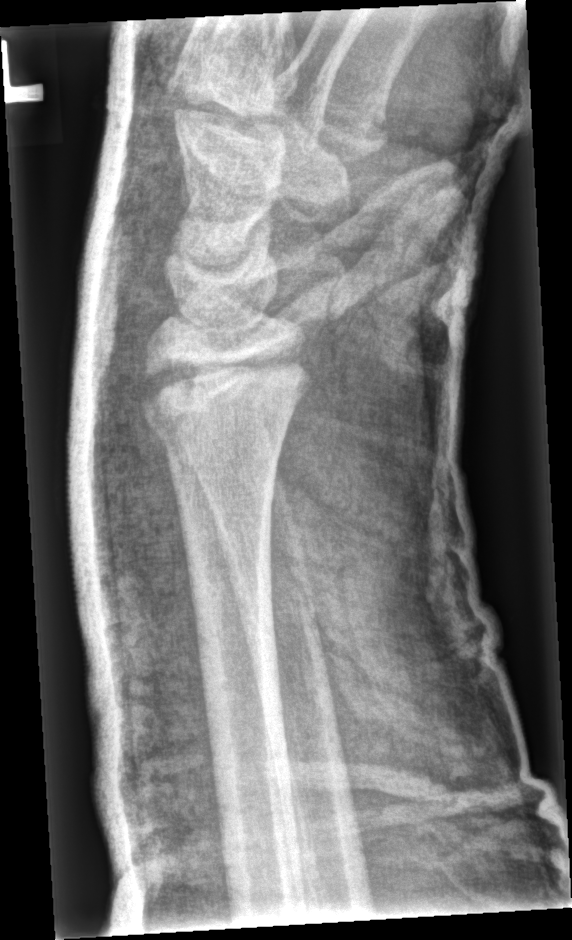

Lat; left wrist XR; girl, 13.3 yo.
Coordinates are [x1, y1, x2, y2] in image pixels. AO/OTA classification: 23r-E/2.1; 23u-E/7. Fx identified at [136, 339, 313, 451].